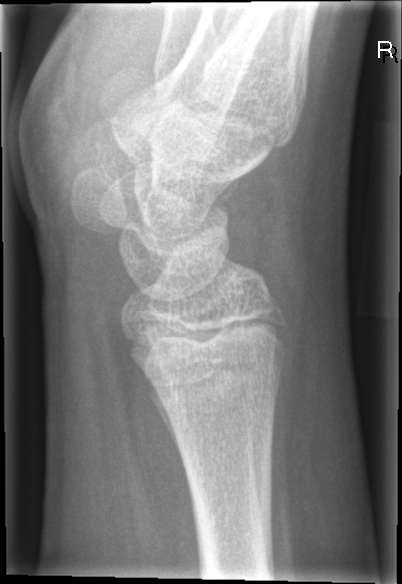
Lat projection, right wrist X-ray, initial study, acquired on Siemens, image size 402x584.
{
  "fracture": "none labeled"
}